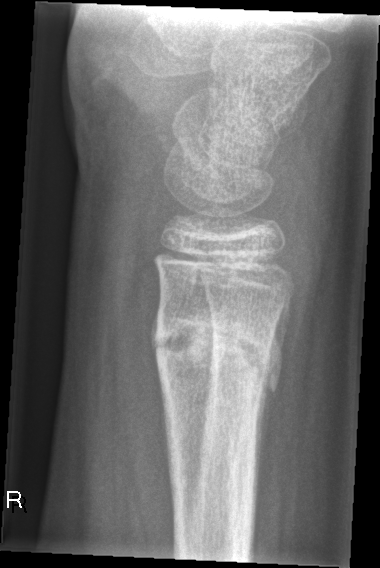
R pediatric wrist radiograph; lat; boy, 11.9 yo; subsequent exam —
Boxes as x1,y1,x2,y2 (top-left / bottom-right, pixel units). Bone fracture: [x1=151, y1=312, x2=285, y2=388]. AO code 23r-M/3.1; 23u-E/7. Reduced bone mineral density. Periosteal new bone: [x1=253, y1=298, x2=289, y2=524], [x1=149, y1=310, x2=160, y2=367].